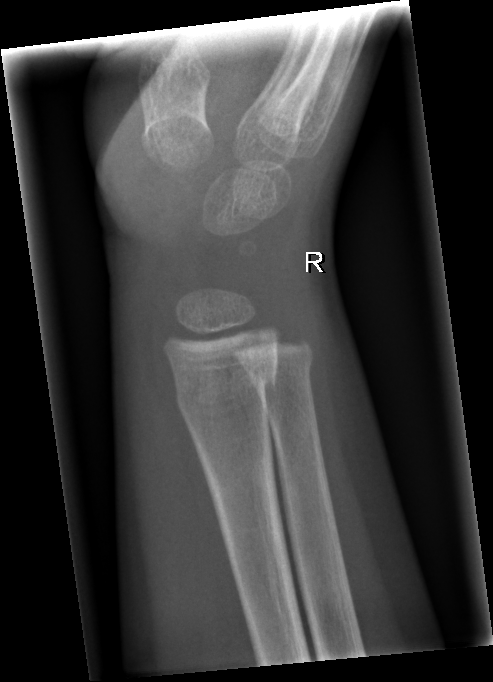

R wrist X-ray | oblique | age 4 y, boy | index exam | image width 71.0 mm:
Bone fracture = 2 @ 173,357,281,429; 245,351,318,395
AO classification = 23r-M/3.1; 23u-M/2.1